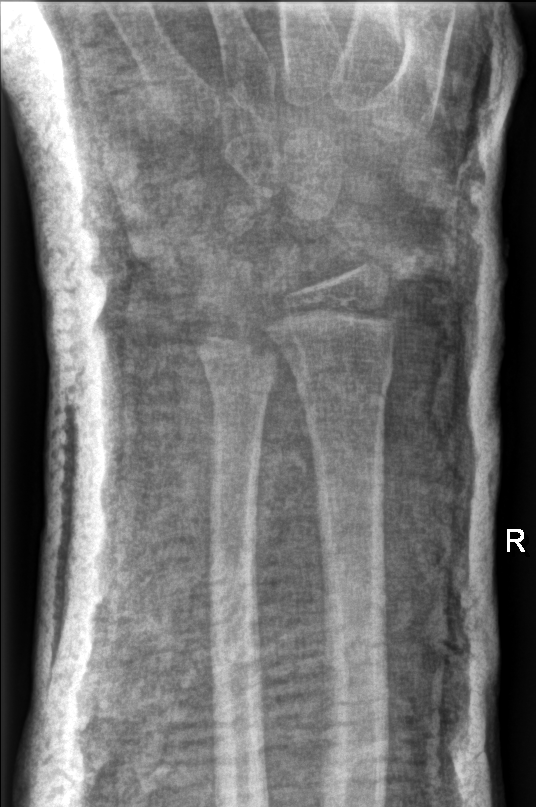

R pediatric wrist radiograph, posteroanterior view, 6.1-year-old male, imaged through cast, Siemens —
  fracture: <290,351>-<397,413>, <201,356>-<279,405>
  ao: 23r-M/3.1; 23u-M/2.1